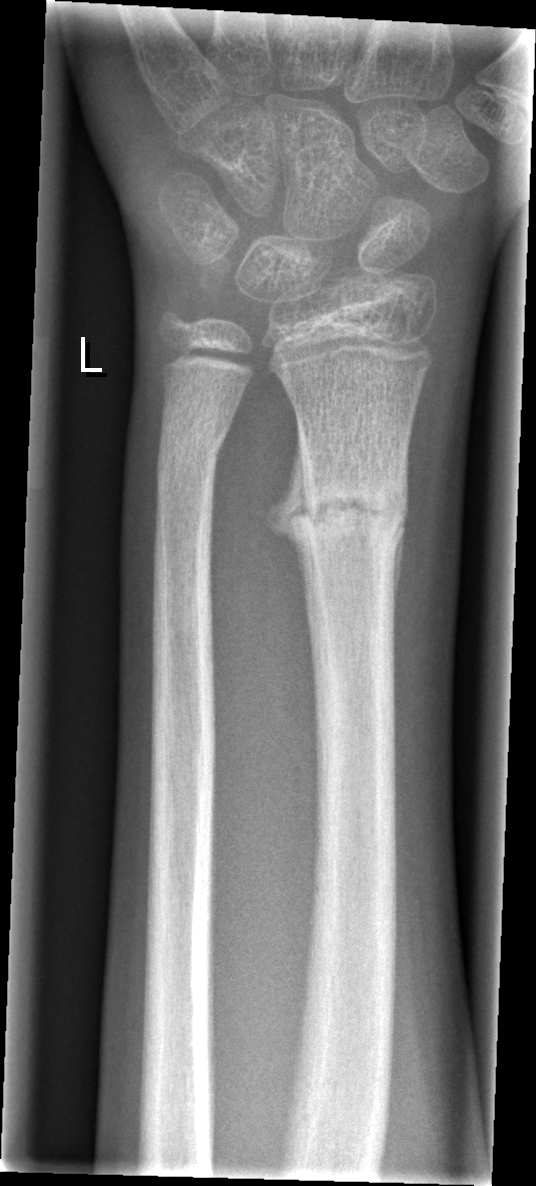 Lt wrist XR | posteroanterior view | male, 12.6 yo | subsequent exam | acquired on Siemens
periosteal new bone = 2 @ 264,417,311,622 | 393,512,408,623
fracture = 2 @ 296,467,410,549; 155,420,228,475